Lateral view | left wrist plain film —

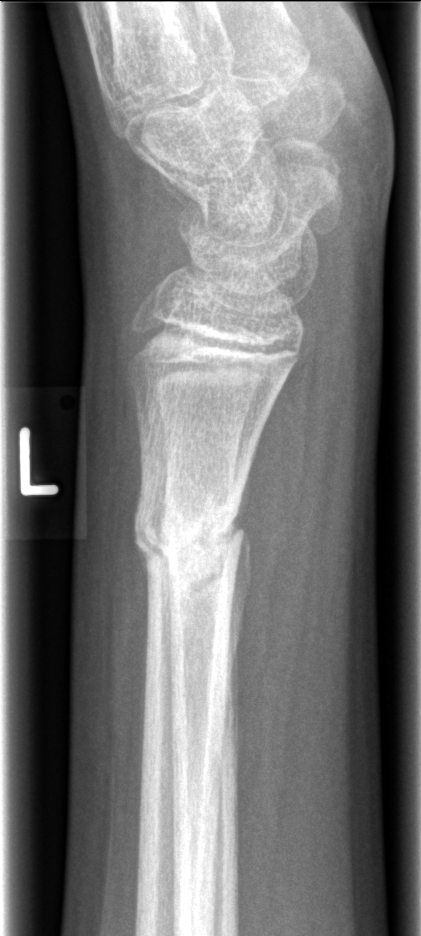 FINDINGS: One periosteal new bone at 226 536 251 712. Fx identified at 129 482 251 592. AO code 23-M/3.1.